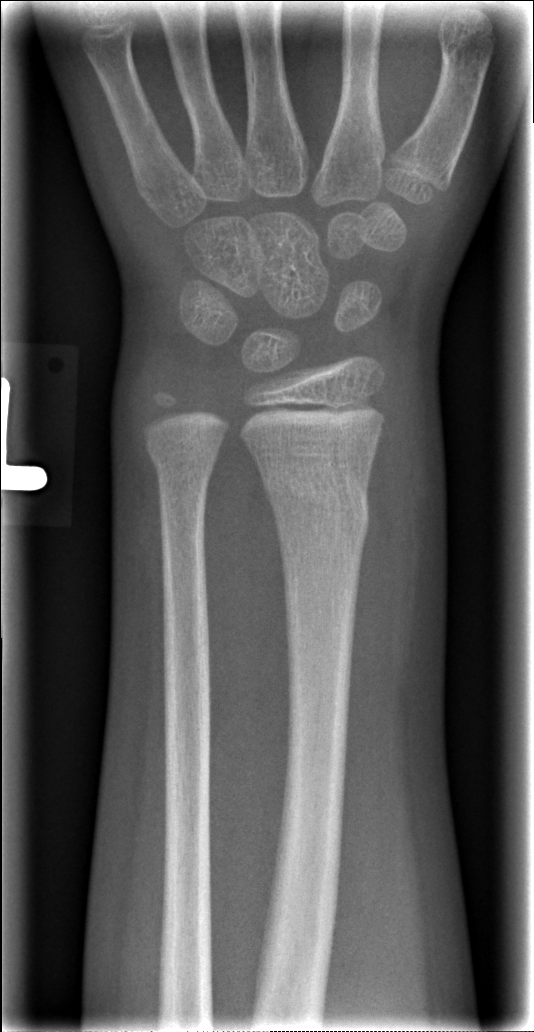
PA/AP view; L wrist X-ray; 534 x 1032 px —
(bounding boxes in image-pixel xyxy)
Q: Is there a fracture?
A: Two fractures at (253, 446, 372, 542); (144, 431, 225, 492)